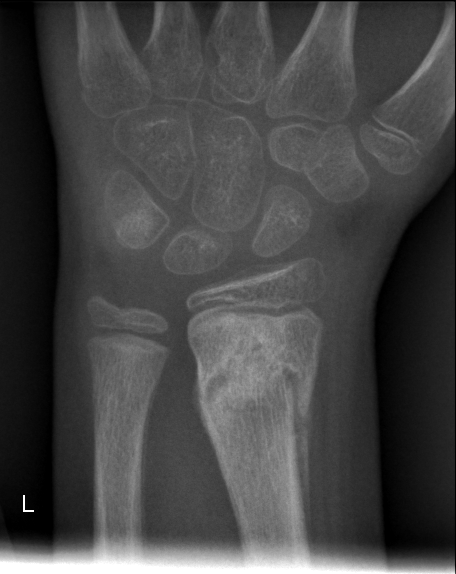
Left wrist X-ray | AP view | pediatric patient (girl, age 8.4) | 456x574 —
* Reduced bone mineral density.
* Periosteal thickening identified at <289,369>-<317,557>.
* Two bone fractures at <194,329>-<320,450>, <89,369>-<149,464>.